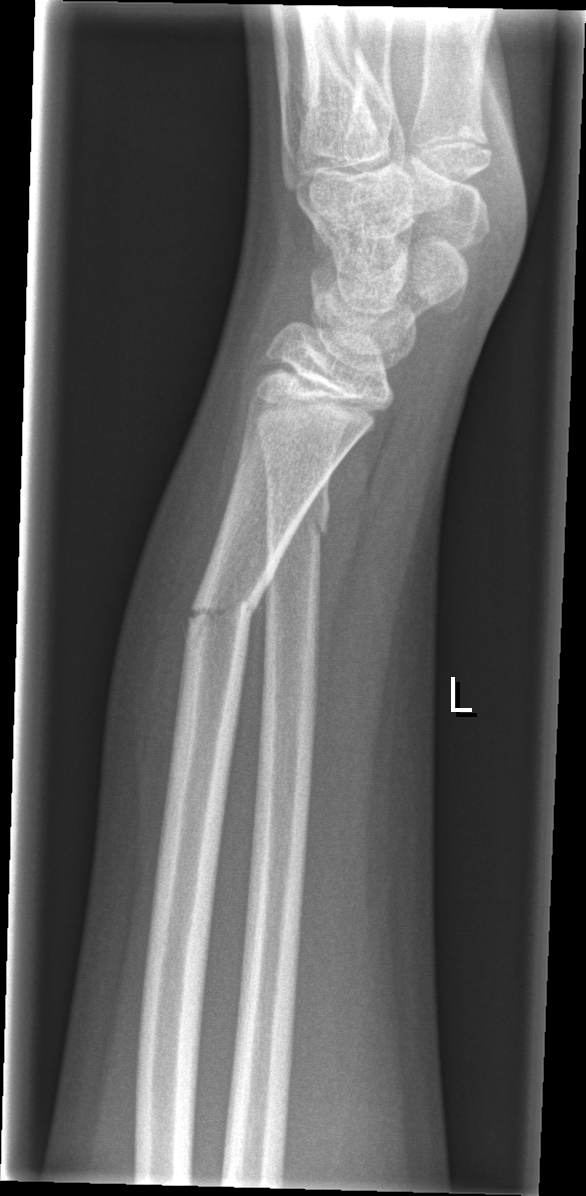 Lt pediatric wrist radiograph; lat; index exam; detector: Siemens; image width 84.4 mm —
Fracture: 2 @ [x1=184, y1=568, x2=277, y2=646], [x1=263, y1=472, x2=334, y2=554]
Soft-tissue finding: [x1=99, y1=390, x2=250, y2=882]
AO code: 23r-M/3.1; 23u-M/2.1